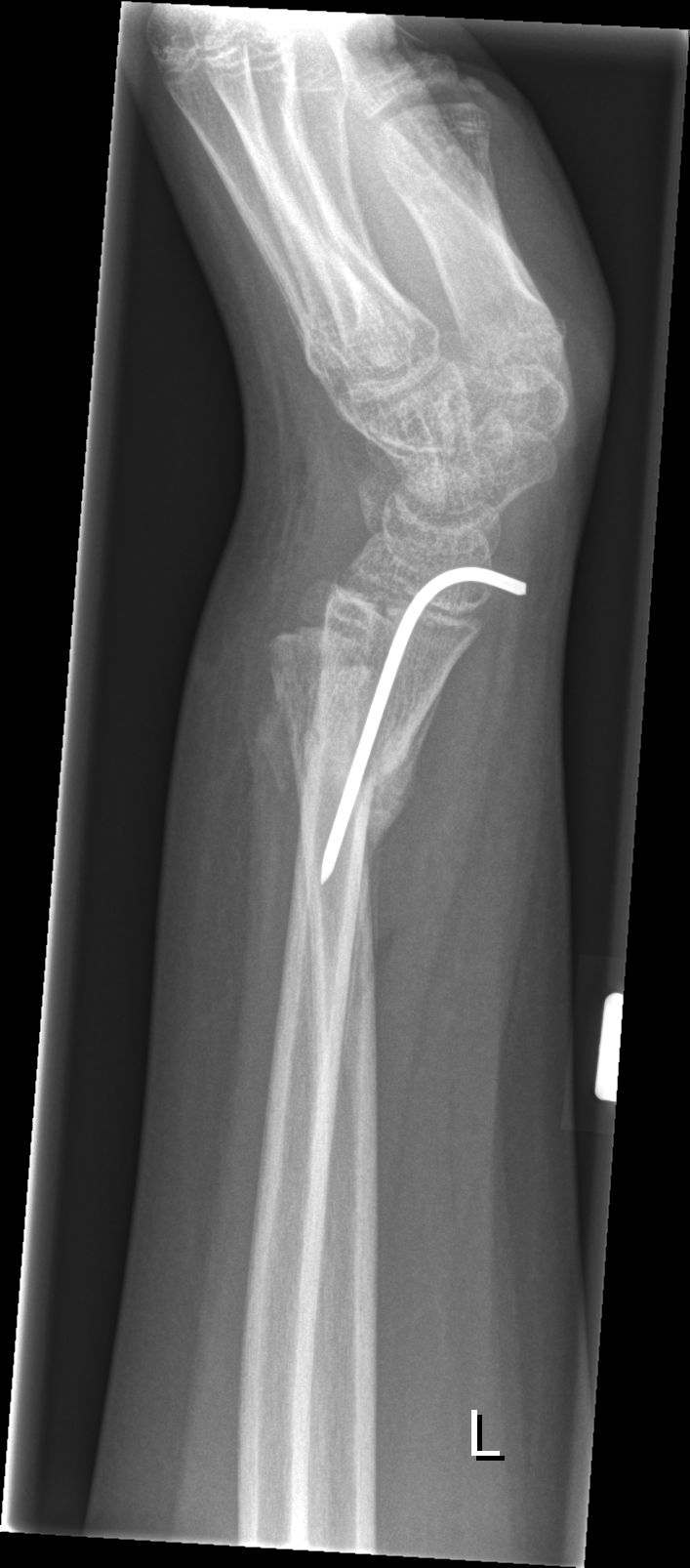 Lateral view · left wrist X-ray · 690 by 1568 pixels.
  softtissue: 1 @ 174 591 275 892
  osteopenia: present
  ao: 23r-M/3.1; 23u-E/2.1
  metal: 1 @ 317 563 528 887
  fracture: 1 @ 264 694 423 847
  periostealreaction: 2 @ 364 676 449 978
  253 672 299 833